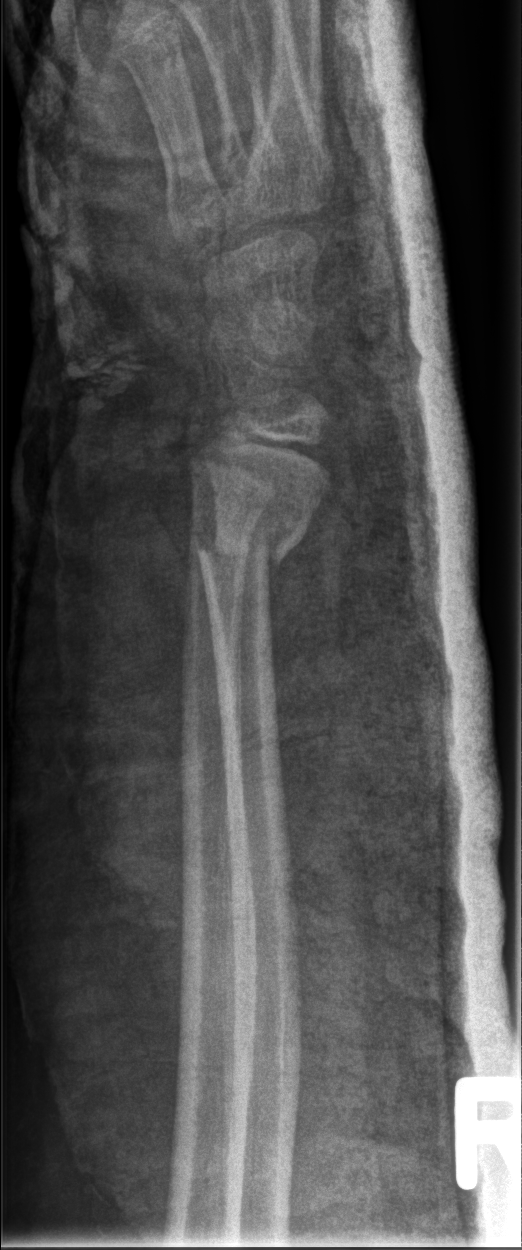 Right wrist pediatric wrist radiograph · lateral view · 9.4-year-old boy · 522 by 1250 pixels
(boxes as x1,y1,x2,y2 (top-left / bottom-right, pixel units))
Q: Locate any fractures.
A: One bone fracture at (left=193, top=526, right=311, bottom=576)
Q: What is the AO/OTA classification?
A: AO code 23r-M/3.1; 23u-M/2.1